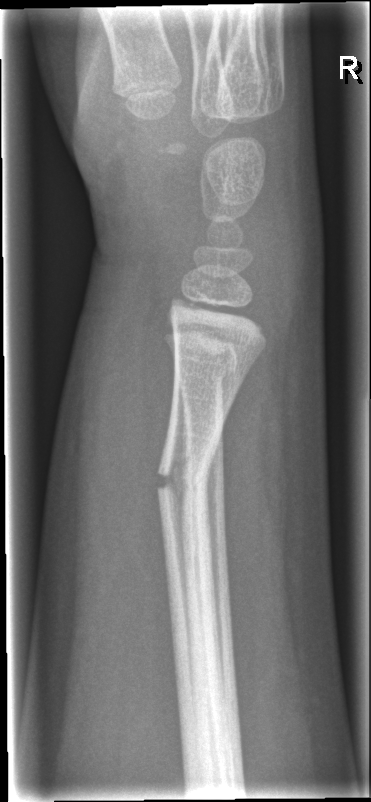
Lateral projection | Rt plain radiograph of the wrist | age 5.1 y, girl | image 53.4 mm wide | 371 x 802 px —
AO/OTA classification: 23r-M/3.1; 23u-M/2.1. Bone fracture identified at [x1=172, y1=353, x2=241, y2=395] [x1=155, y1=460, x2=215, y2=505].